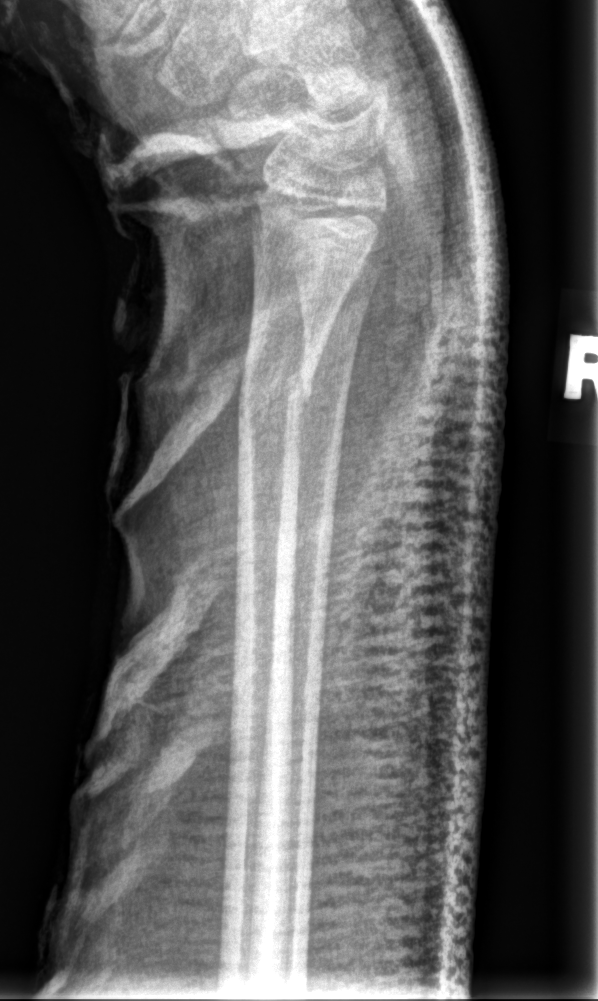 Lat projection · R pediatric wrist radiograph · 10.5-year-old female · imaged through cast —
Fracture = 1 @ (left=231, top=353, right=319, bottom=441)